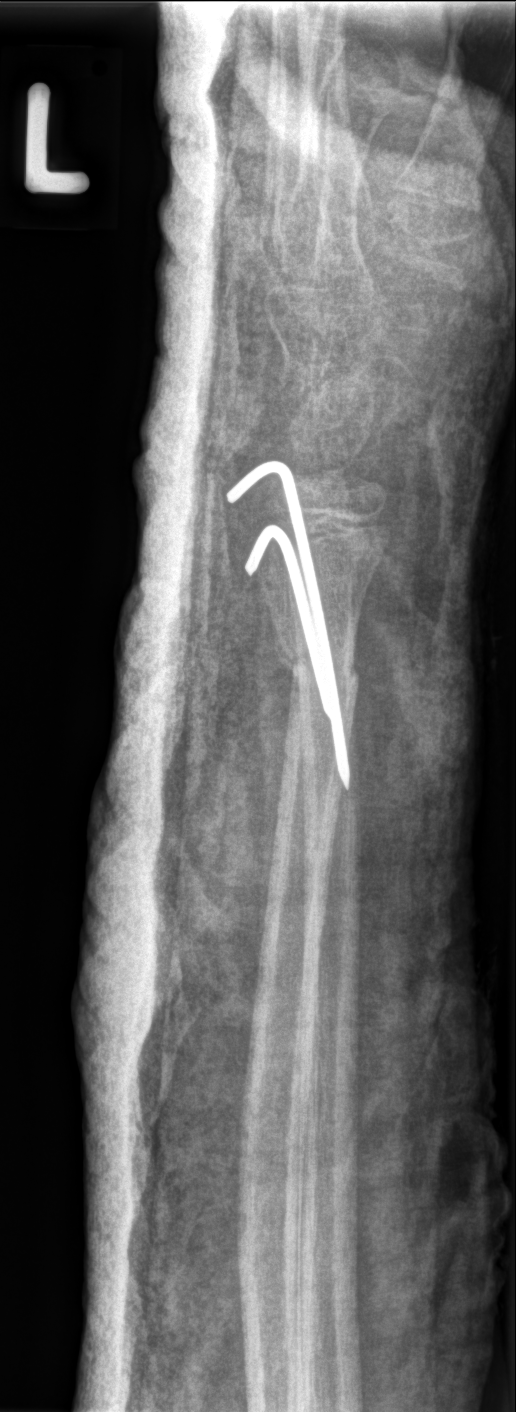 Left wrist XR · lateral · boy, 12.8 yo:
(pixel coordinates, top-left origin, xyxy)
Q: Locate any fractures.
A: Fx: 272 632 363 702
Q: Locate any hardware.
A: Metal — 226 460 349 792